Left wrist XR, lat view 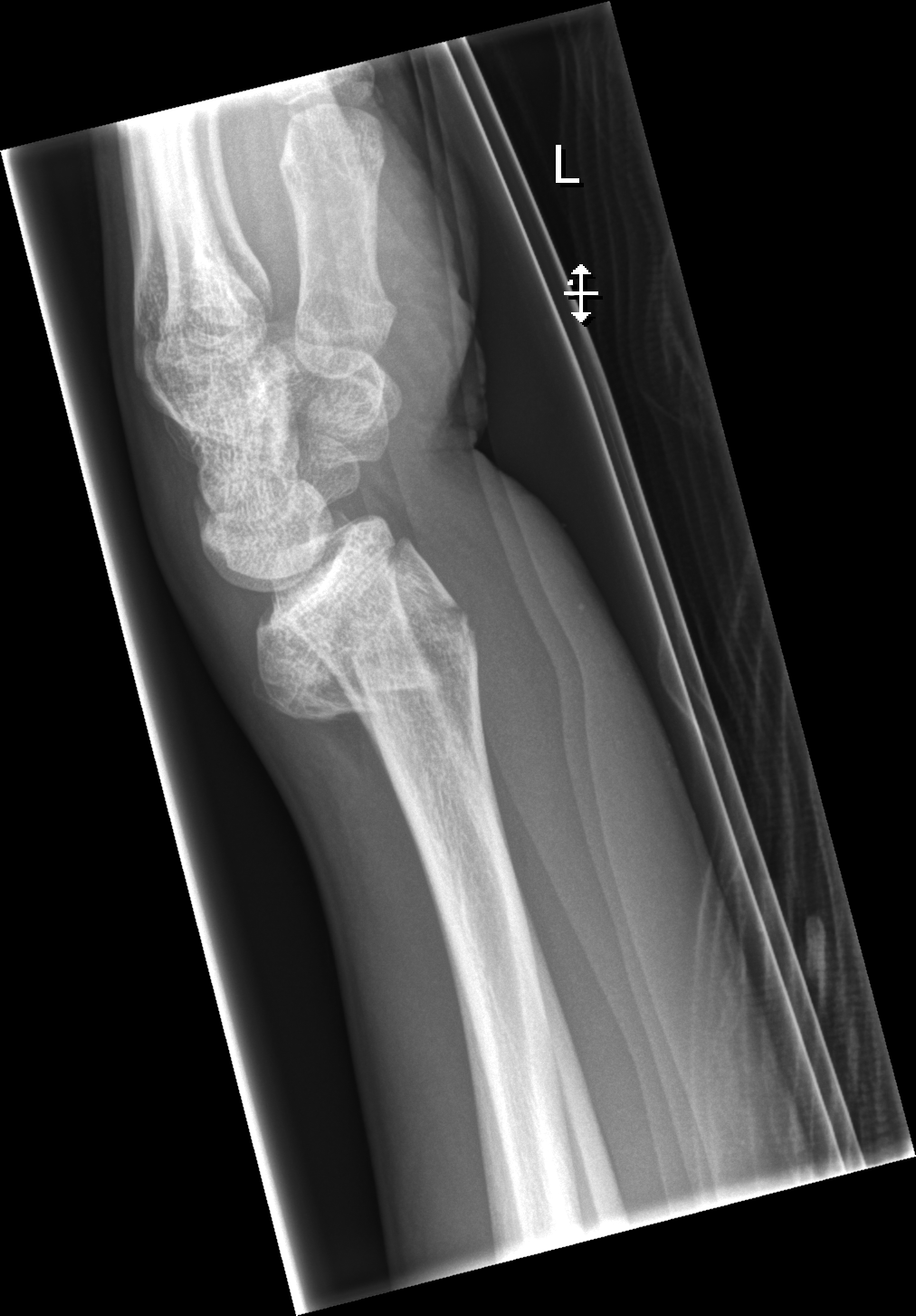
(boxes as x1,y1,x2,y2 (top-left / bottom-right, pixel units))
AO code = 23r-M/3.1; 23u-E/7
Fx = 241 578 490 736